Right pediatric wrist radiograph; lateral projection; female, 9.6 yo; 631x1026 — 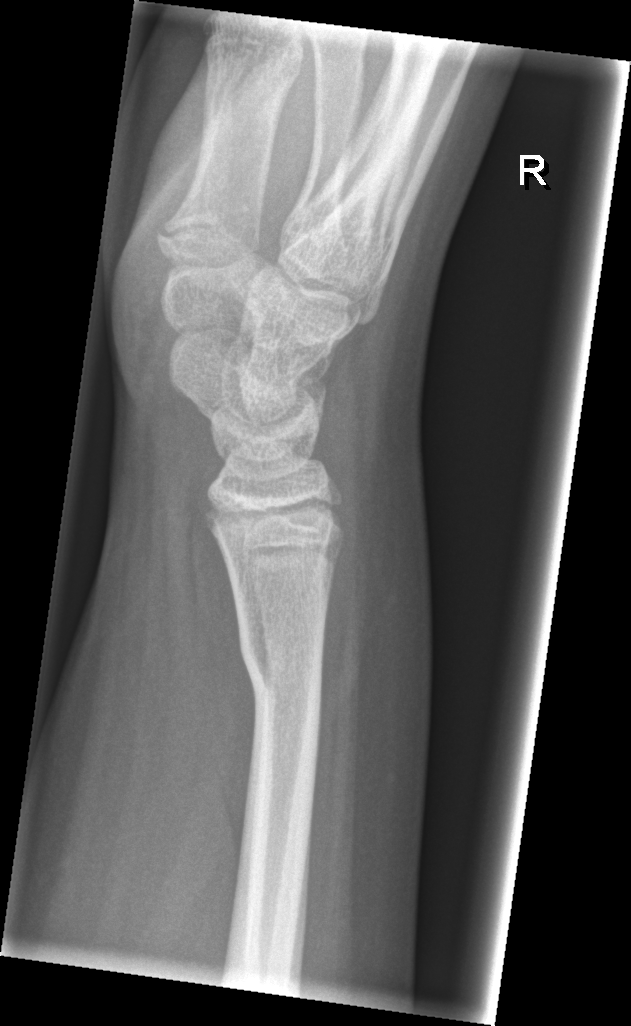 Bone fracture: 235 625 327 719.
AO code 23r-M/2.1.